Rt wrist XR, posteroanterior projection.
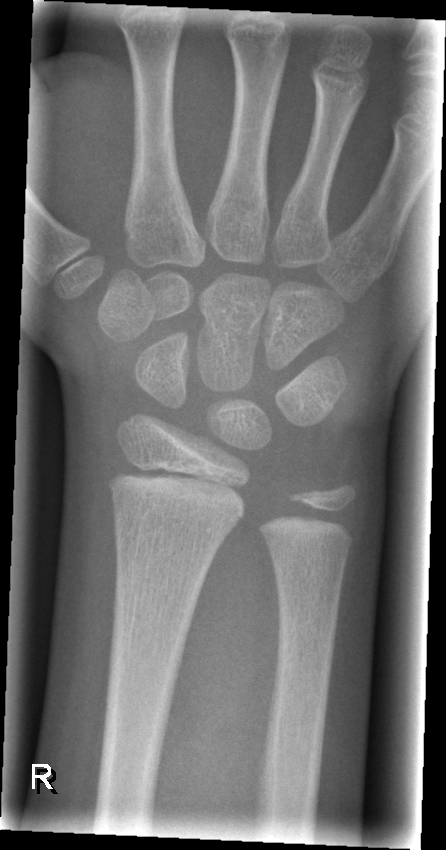
Fx: none.